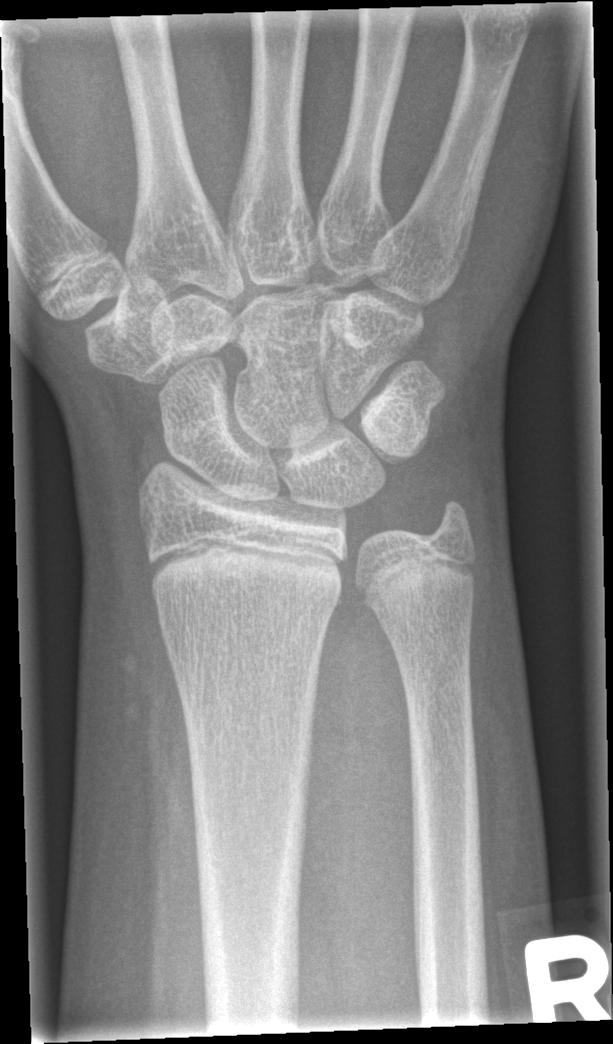
Posteroanterior · right wrist plain film · 13.4-year-old female · index exam · 613x1044:
Fx = none labeled